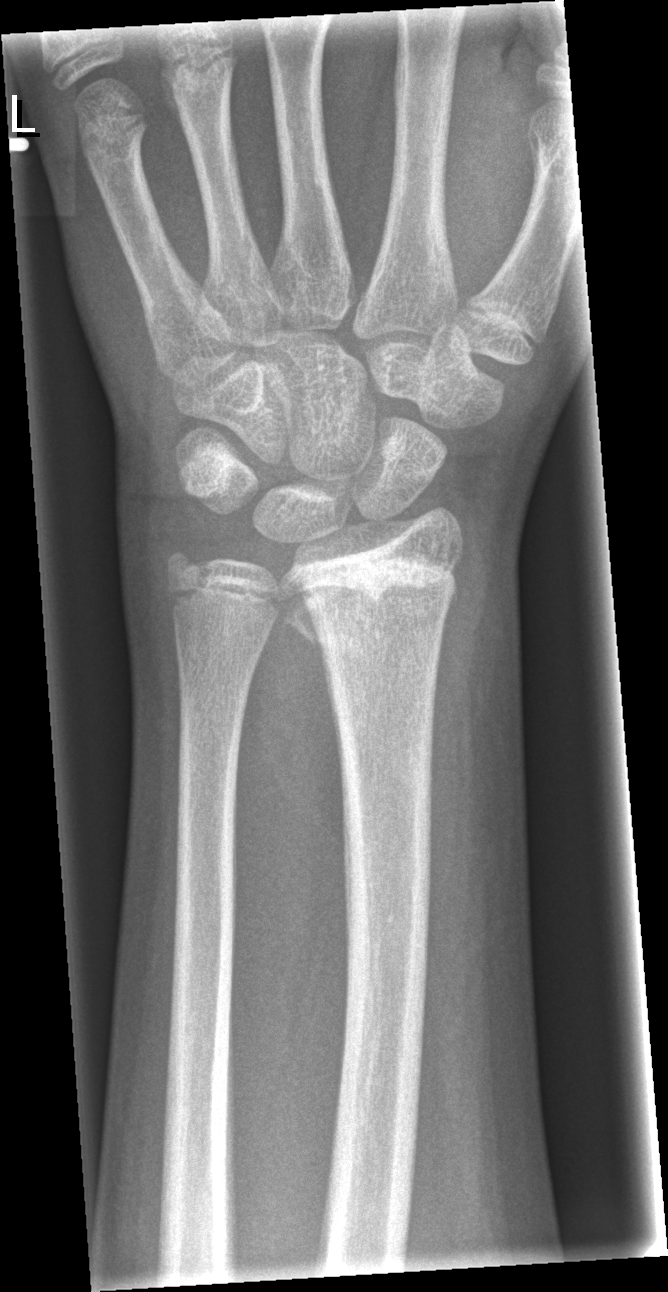
PA/AP; L wrist radiograph; index exam; acquired on Siemens —
FINDINGS: (boxes as x1,y1,x2,y2 (top-left / bottom-right, pixel units)) Bone fracture: [x1=274, y1=557, x2=462, y2=645], [x1=157, y1=542, x2=220, y2=610].